Frontal; Lt wrist XR; 14.1y M 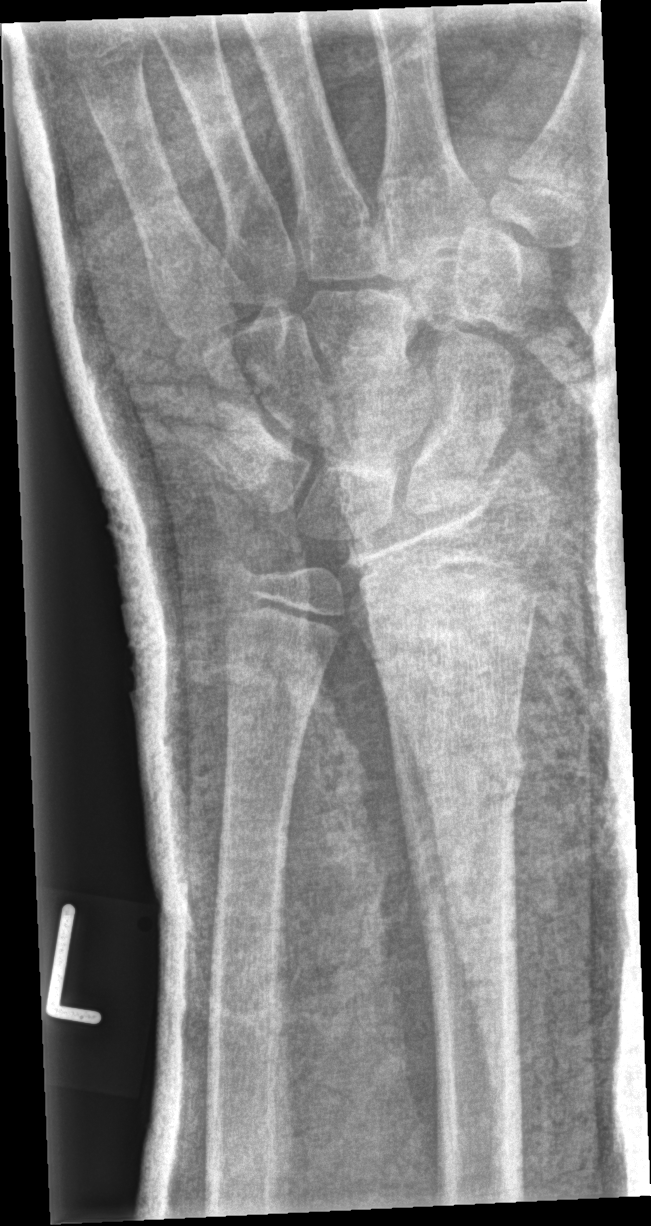

AO code 23r-M/2.1.
One fracture at (left=388, top=733, right=530, bottom=804).